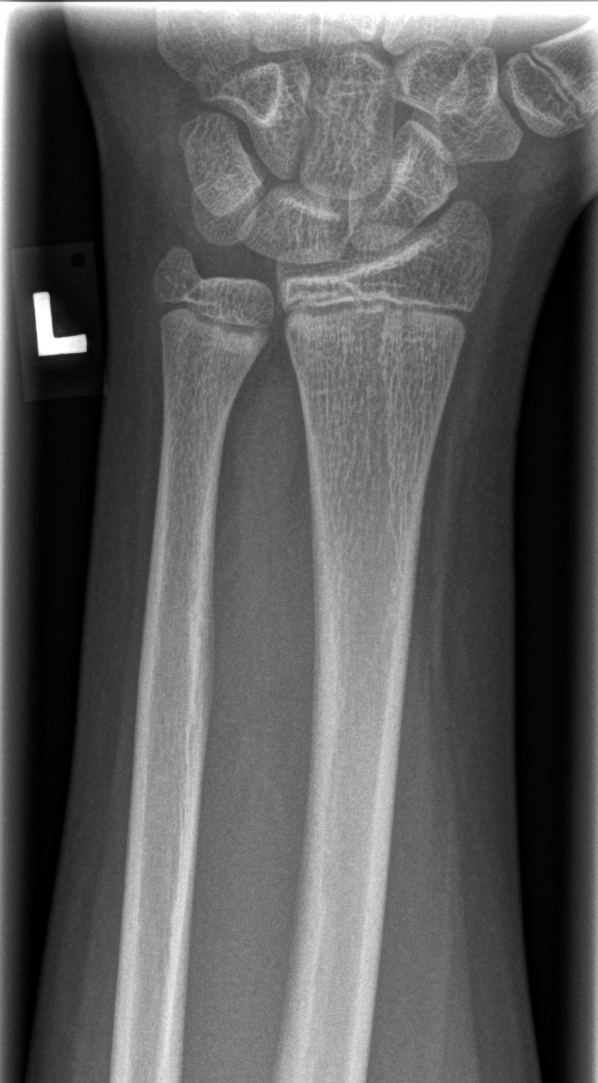
Posteroanterior projection, Lt wrist X-ray, detector: Siemens —
Fx: none labeled